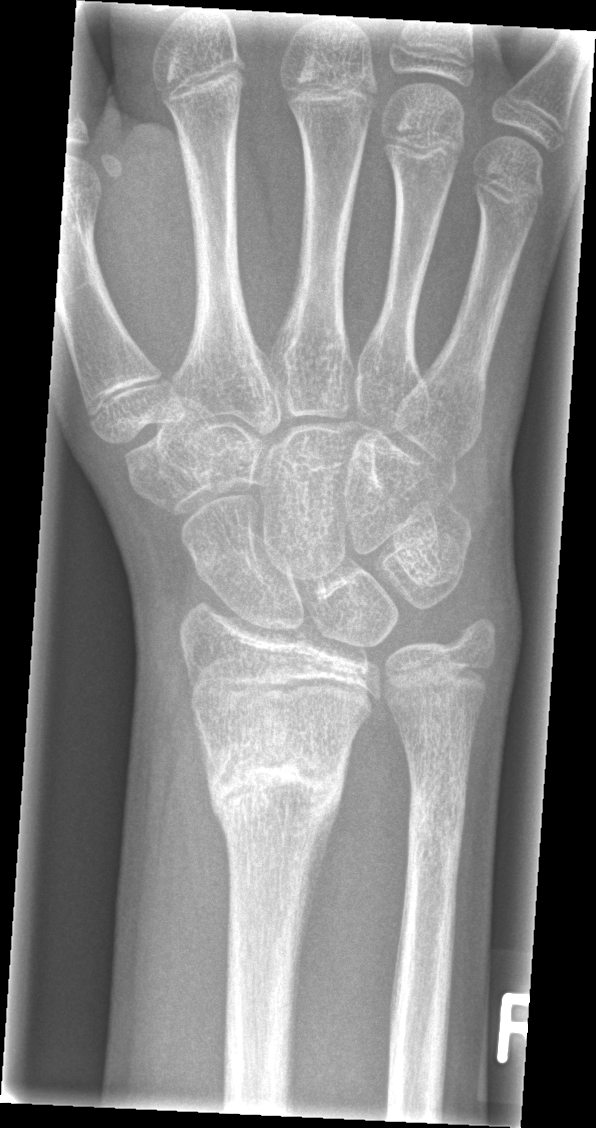 Frontal projection · R plain radiograph of the wrist · 596 x 1128 px.
bone fracture: 2 @ (194, 744, 348, 845), (402, 782, 470, 865)
periosteal thickening: (288, 745, 352, 1100)